Right wrist plain film, PA, cast in situ.
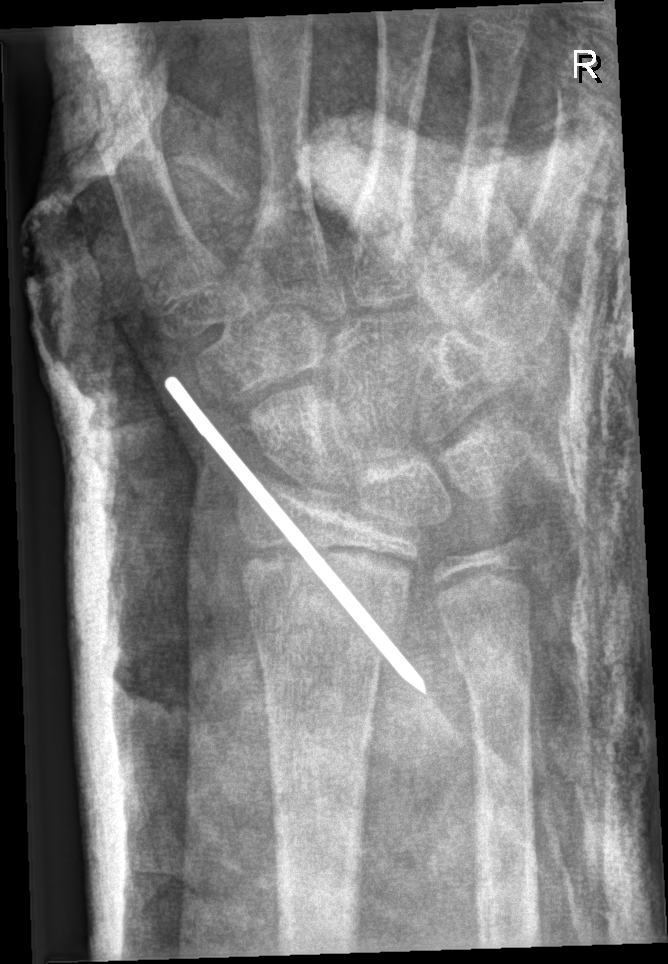

Q: Locate any hardware.
A: Metal — 162 373 428 694
Q: Fracture present?
A: Two Fx at 237 539 413 659; 452 639 535 692
Q: What is the AO/OTA classification?
A: AO/OTA classification: 23-E/2.1; 23u-M/2.1